Lateral projection · left wrist XR · presentation radiograph · acquired on Siemens · image size 402x804:
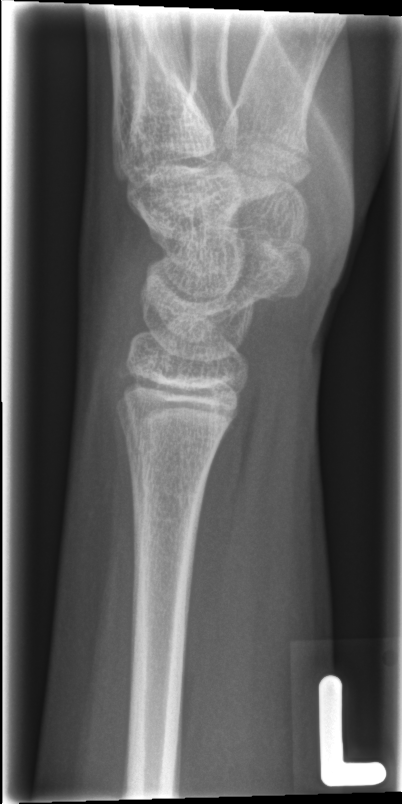 Fracture: none labeled